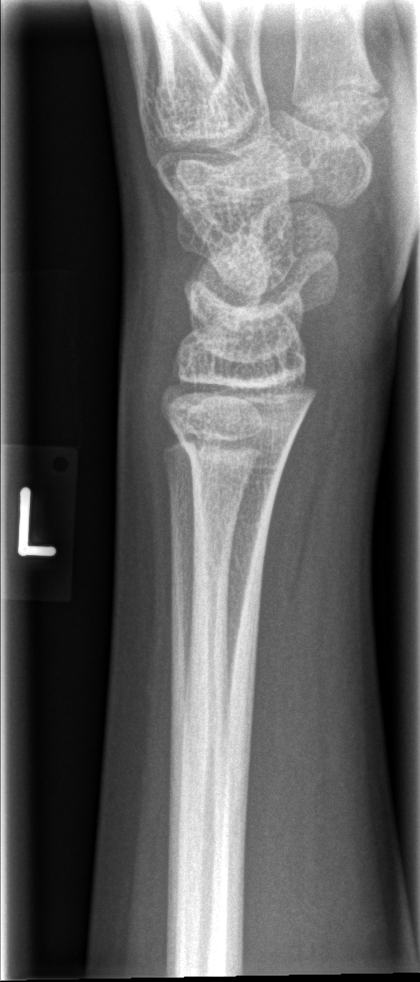

Left wrist radiograph; lateral; pediatric patient (male, age 12.6); Siemens.
Q: Fracture present?
A: One bone fracture at (165, 411, 294, 487)